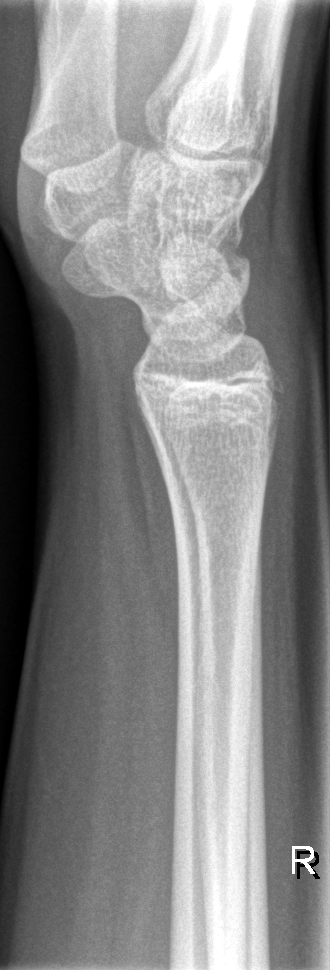 Lateral view, right plain radiograph of the wrist, presentation radiograph, image 47.5 mm wide.
Fracture: none labeled.